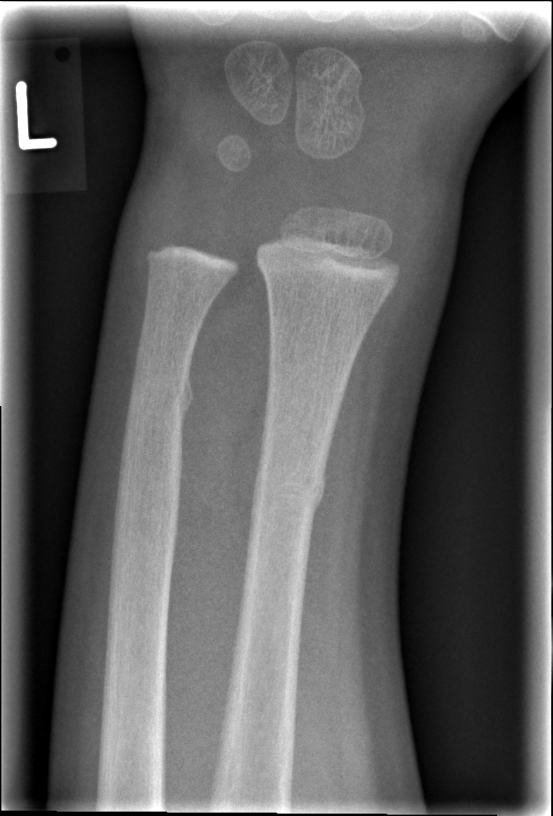

Left wrist pediatric wrist radiograph, posteroanterior, pediatric patient (boy, age 4.7), initial study, 553x816 —
FINDINGS — Bone fracture identified at 251 466 328 516 | 125 365 195 419. AO/OTA classification: 22r-D/2.1; 23u-M/2.1.